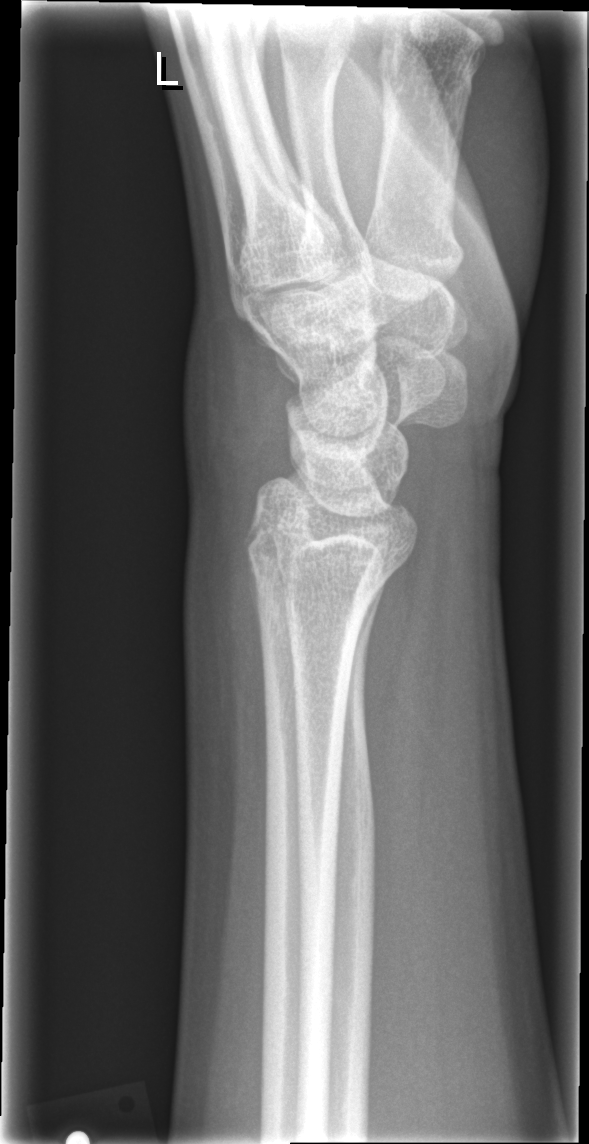 Lat projection, L wrist plain film, 17.2y F, image 84.8 mm wide:
* Soft tissue abnormality — <179,297>-<293,508>.
* No fracture annotation.